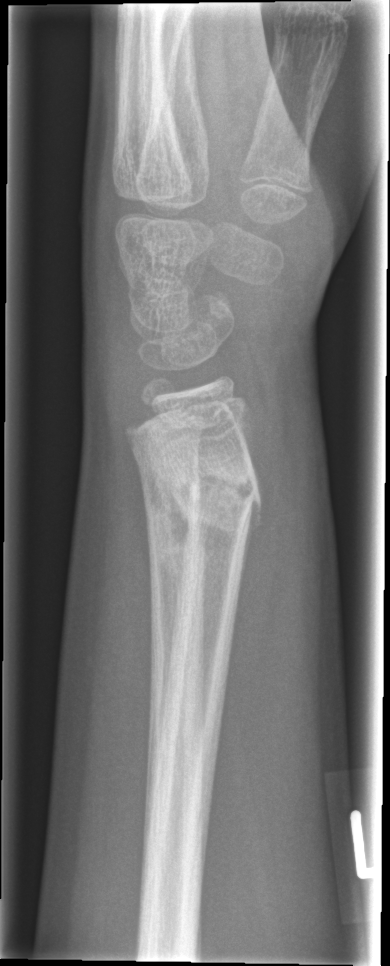 Lt wrist plain film, lateral projection, 7.4-year-old female, subsequent exam, 390 x 966 px:
(boxes as x1,y1,x2,y2 (top-left / bottom-right, pixel units))
Q: What is the AO/OTA classification?
A: AO code 23r-M/3.1
Q: Locate any fractures.
A: Bone fracture: 162 461 261 533